Lateral view | Lt wrist XR | 7.5-year-old female:

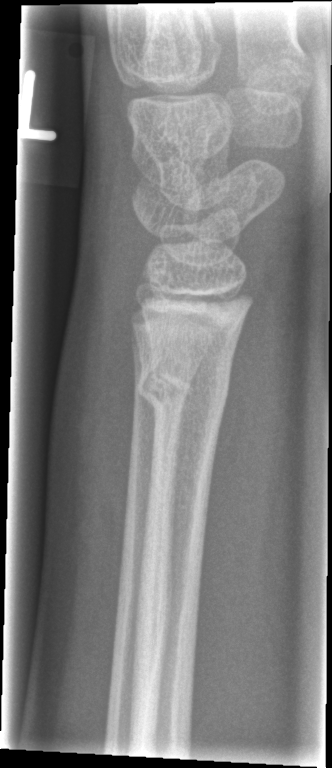 {
  "ao": "23r-M/2.1",
  "fracture": "[135, 359, 231, 413]"
}